L wrist X-ray · posteroanterior projection · initial study —
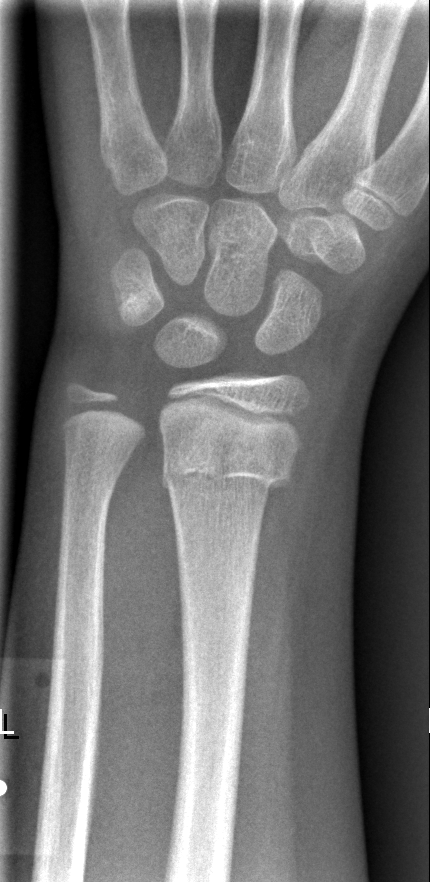

AO classification = 23r-M/3.1
Bone fracture = 1 @ [x1=158, y1=421, x2=299, y2=506]